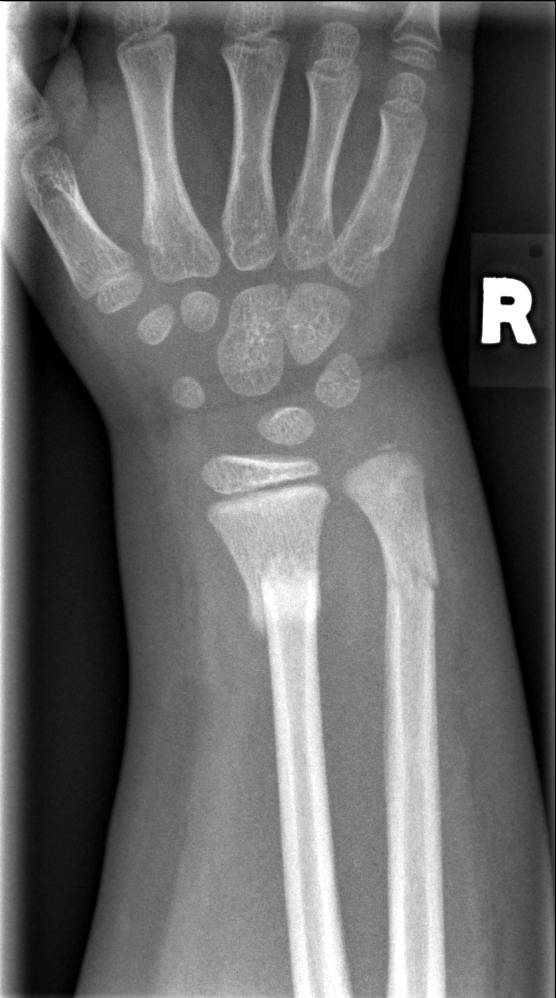 Rt wrist radiograph | AP view | presentation radiograph —
(boxes as x1,y1,x2,y2 (top-left / bottom-right, pixel units))
AO classification = 23-M/3.1
Fx = (238, 548, 323, 636), (378, 539, 443, 607)